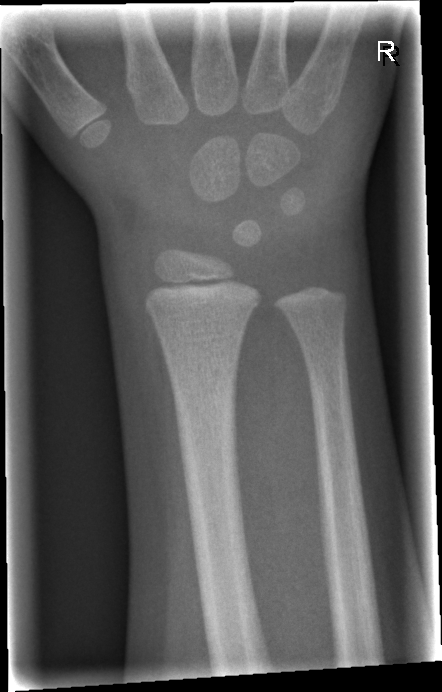

Frontal view · R wrist plain film · presentation radiograph
No fracture bounding box.